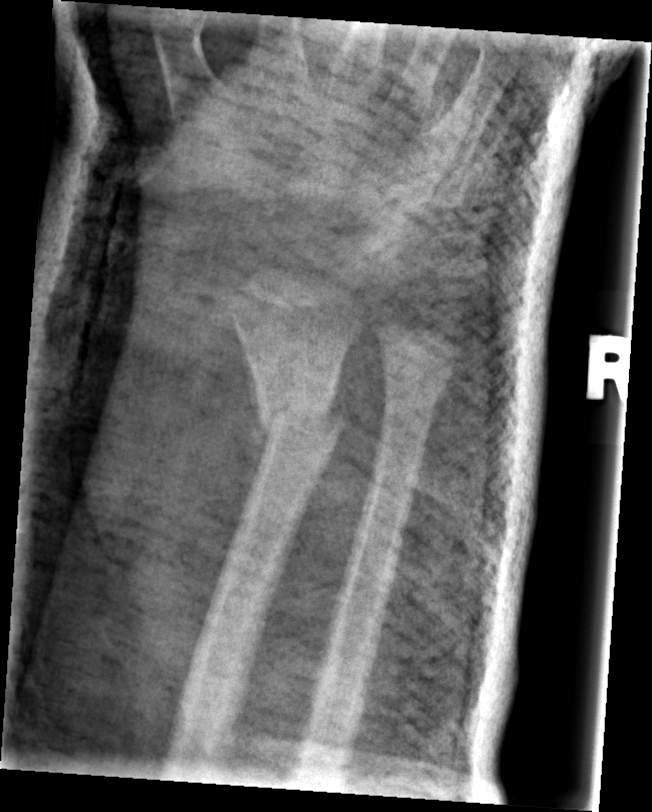

Right plain radiograph of the wrist; frontal view:
FINDINGS: Fracture classified AO/OTA 23r-M/3.1; 23u-M/2.1. Fracture: 252 386 348 451 | 379 356 455 417.